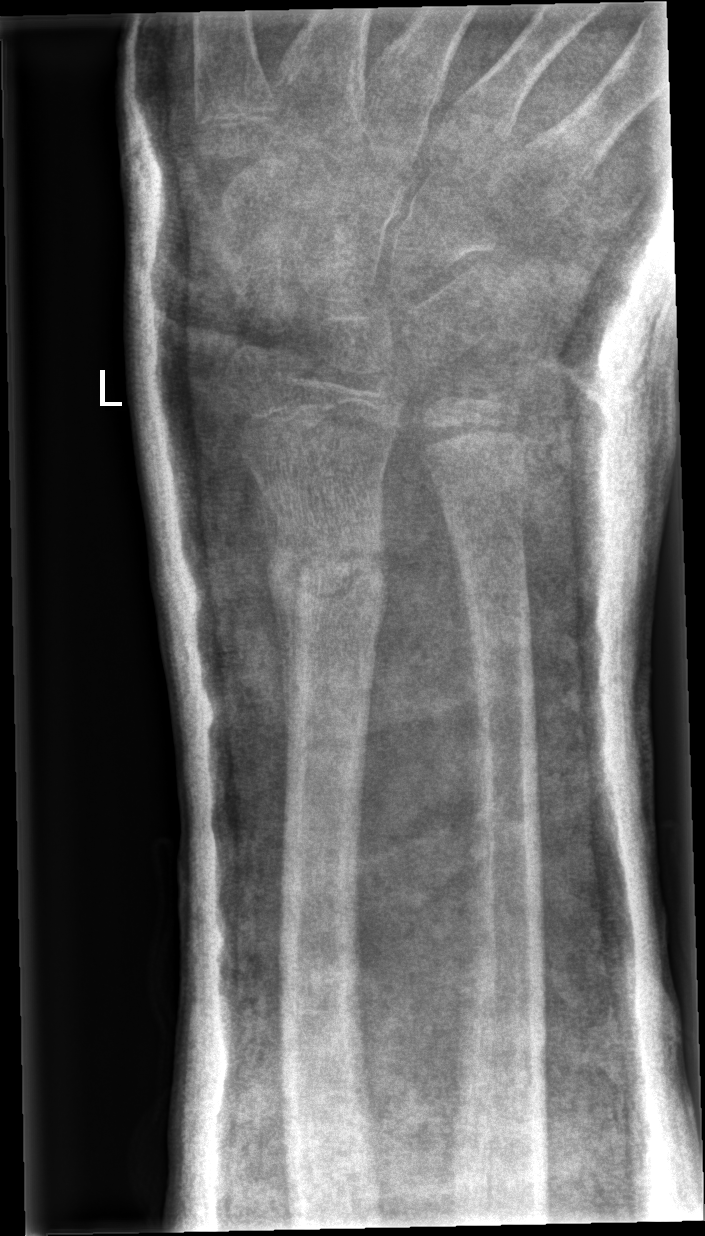
PA view | L wrist radiograph | follow-up | in cast | 101.5 mm image width —
Findings: (boxes as x1,y1,x2,y2 (top-left / bottom-right, pixel units)) One fracture at 260 499 393 651. Periosteal new bone — 258 484 296 774.